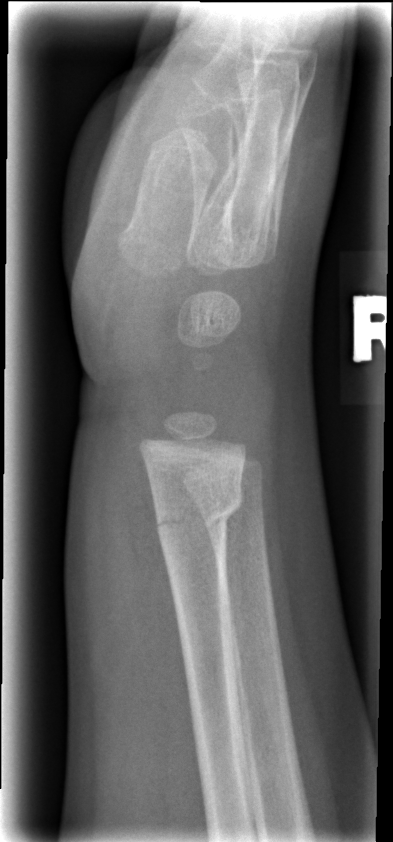

Lateral view | right pediatric wrist radiograph | male, 4.1 yo | 393x842
- Boxes as x1,y1,x2,y2 (top-left / bottom-right, pixel units).
- AO code 23r-M/3.1.
- Bone fracture: [150, 475, 245, 540].